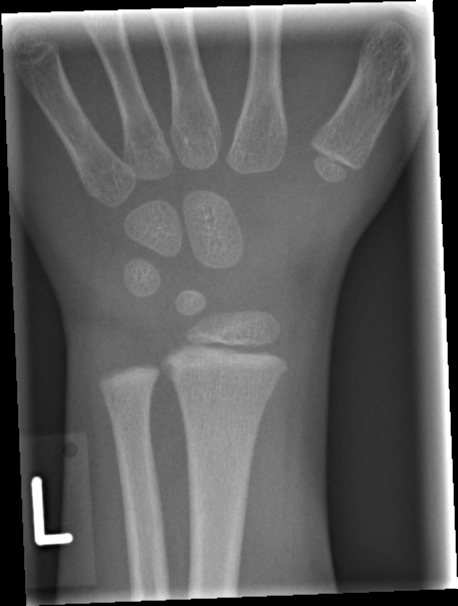 Lt plain radiograph of the wrist · frontal · 4.9y F —
No fracture annotation.